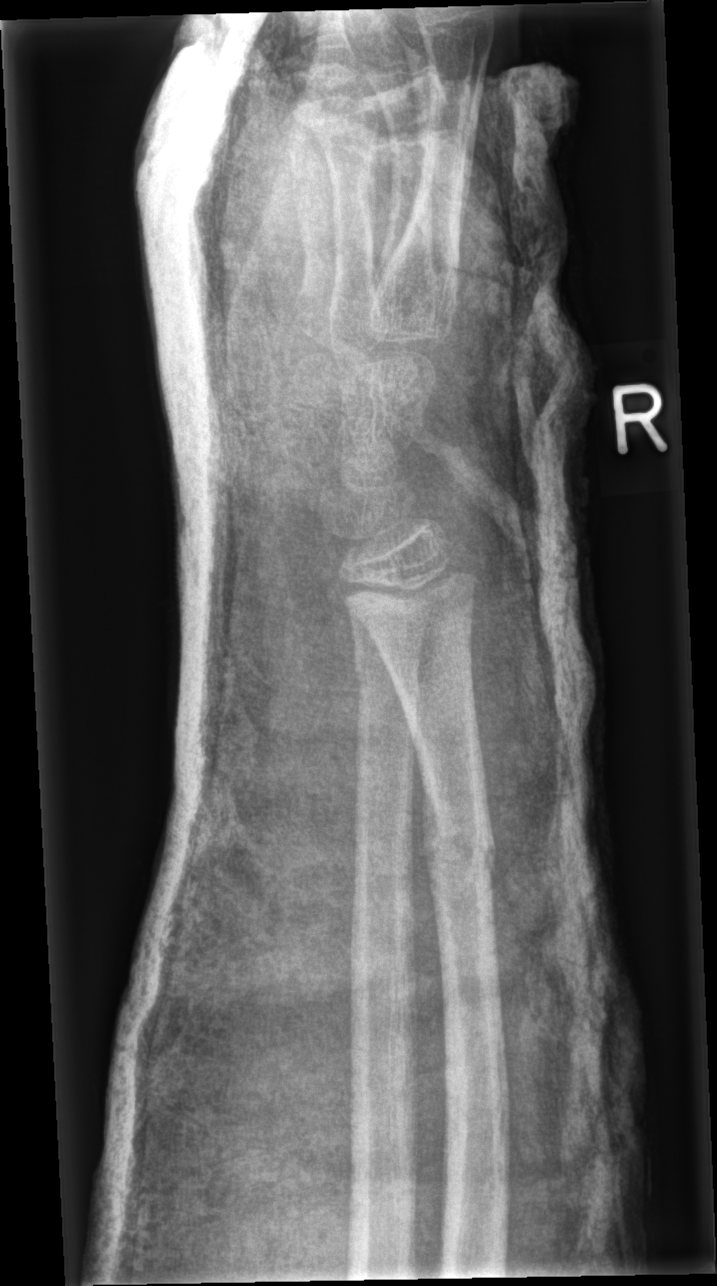
Lateral, Rt wrist XR, cast present, 717 by 1286 pixels:
Fracture classified AO/OTA 22r-D/4.1; 23u-M/2.1.
Bone fractures — (418, 790, 501, 897) (345, 654, 427, 713).